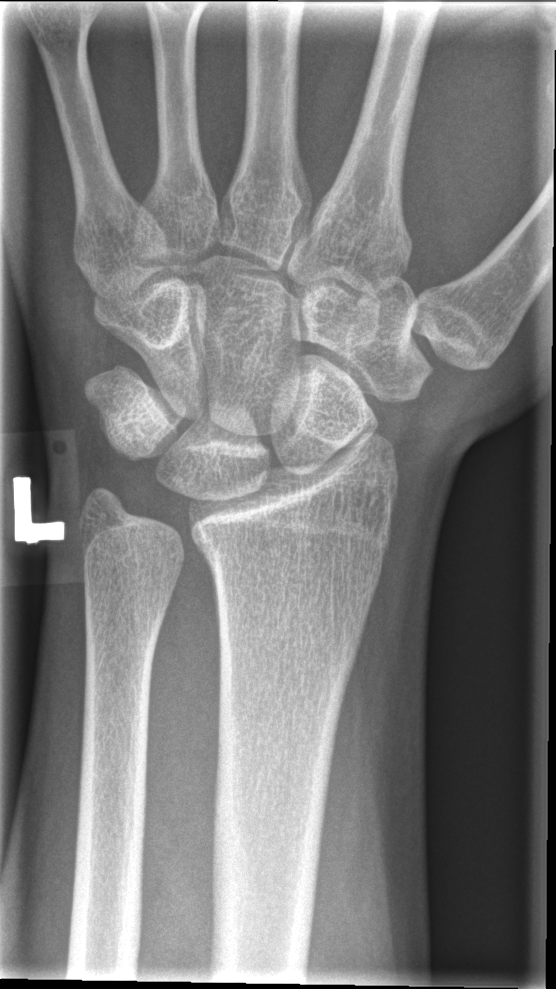

Left wrist plain film, posteroanterior view, 556x989
Findings: No fracture labeled.